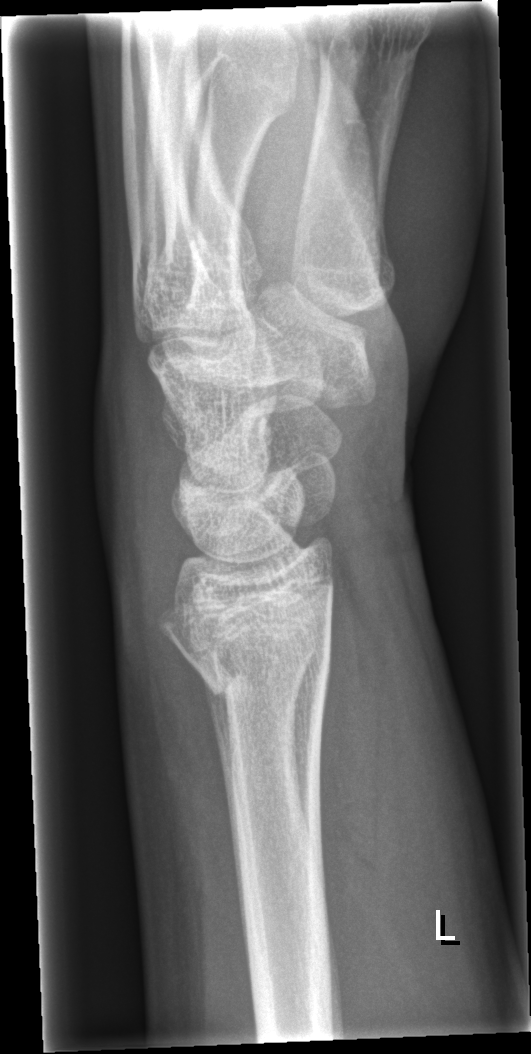 Lat · left wrist radiograph · 16.5y M · 531x1054 —
• One Fx at [175, 626, 336, 723].
• Soft-tissue swelling — [87, 333, 193, 620].
• Positive pronator fat-pad sign: [319, 585, 384, 971].